Right wrist radiograph · lat · pediatric patient (boy, age 9.6) · initial study · detector: Siemens
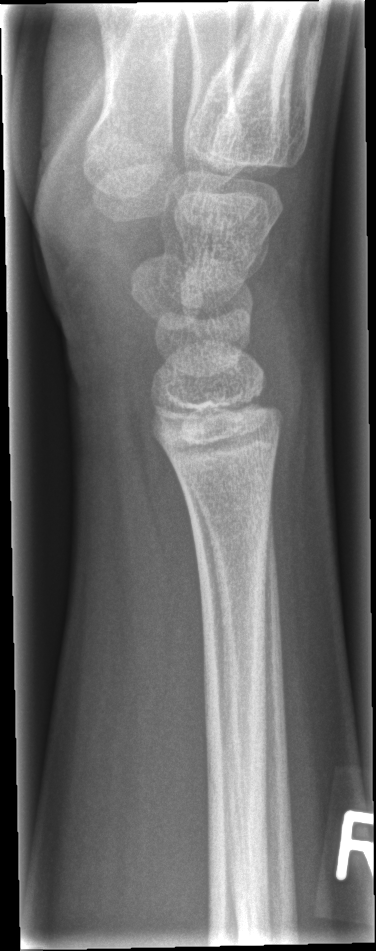

Fracture: none labeled.